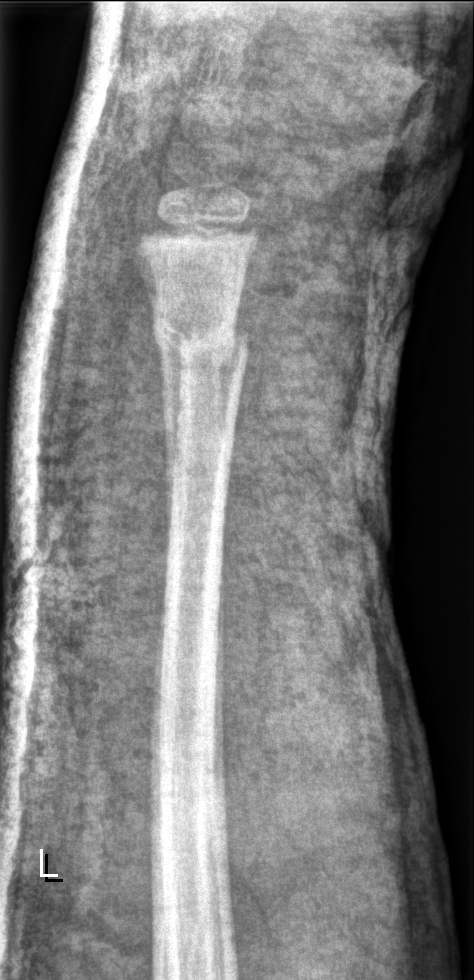 Lt wrist radiograph, lateral, boy, 7.6 yo:
(pixel coordinates, top-left origin, xyxy)
bone fracture = [x1=151, y1=308, x2=253, y2=365]